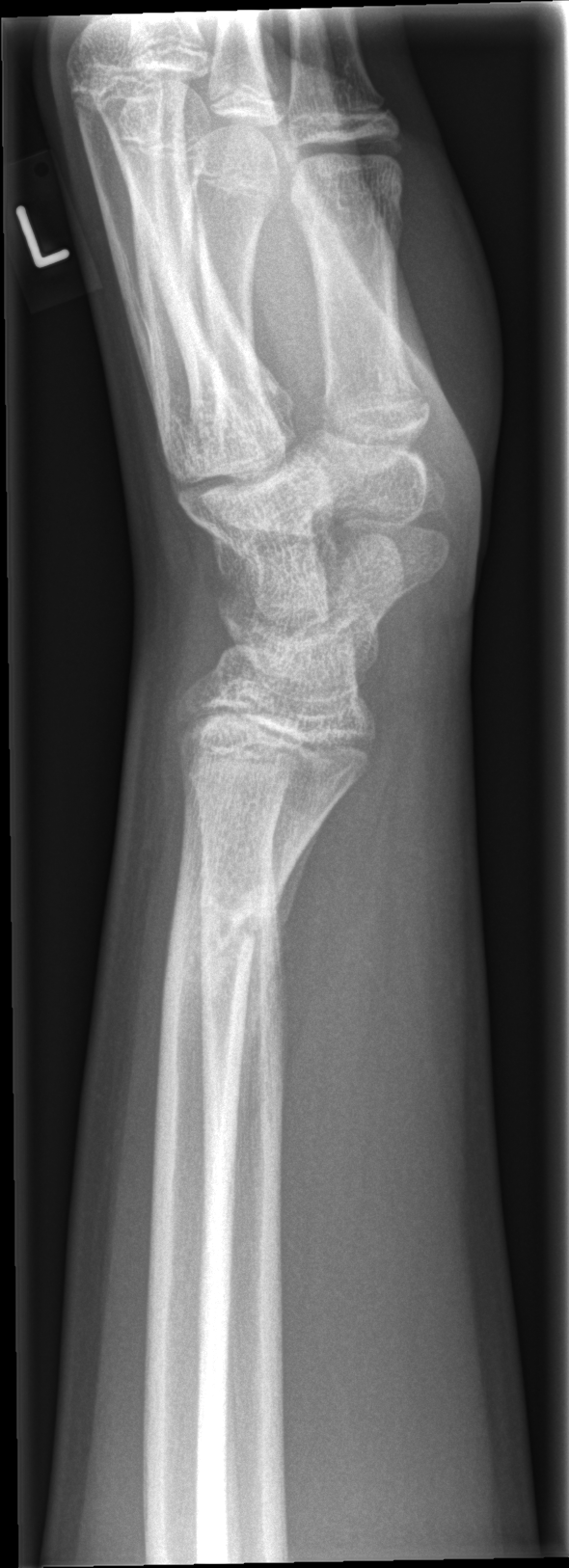 Lateral projection, Lt wrist radiograph, 12.9y M, follow-up, image width 85.0 mm.
(bounding boxes in image-pixel xyxy)
AO classification = 23r-M/3.1; 23u-E/7
bone fracture = 1 @ 157,872,287,993
periosteal new bone = 1 @ 236,814,328,1137